Left wrist plain radiograph of the wrist · AP view · pediatric patient (male, age 10.3) · subsequent exam · imaged through cast · Siemens:
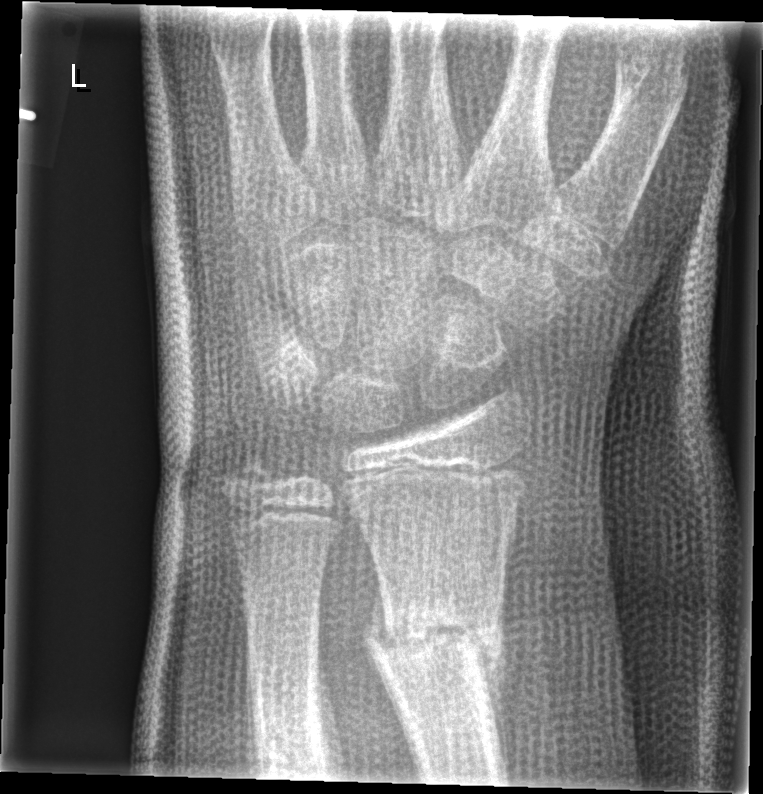
- Three bone fractures at (359, 589, 507, 689), (245, 704, 338, 776), (220, 443, 280, 504).
- Fracture classified AO/OTA 23r-M/3.1; 23u-M/2.1; 23u-E/7.
- Periosteal new bone: (475, 593, 507, 784); (316, 624, 347, 780); (362, 569, 396, 691); (245, 623, 262, 774).